R wrist radiograph, lateral view, cast present —
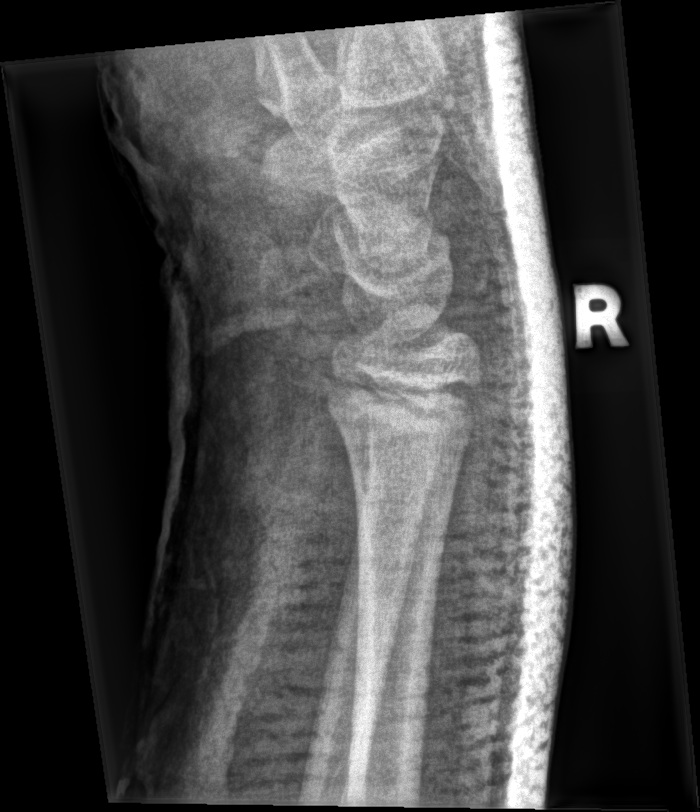 Fx: present but not clearly seen in this view. Fracture classified AO/OTA 23r-E/1; 23u-E/7.